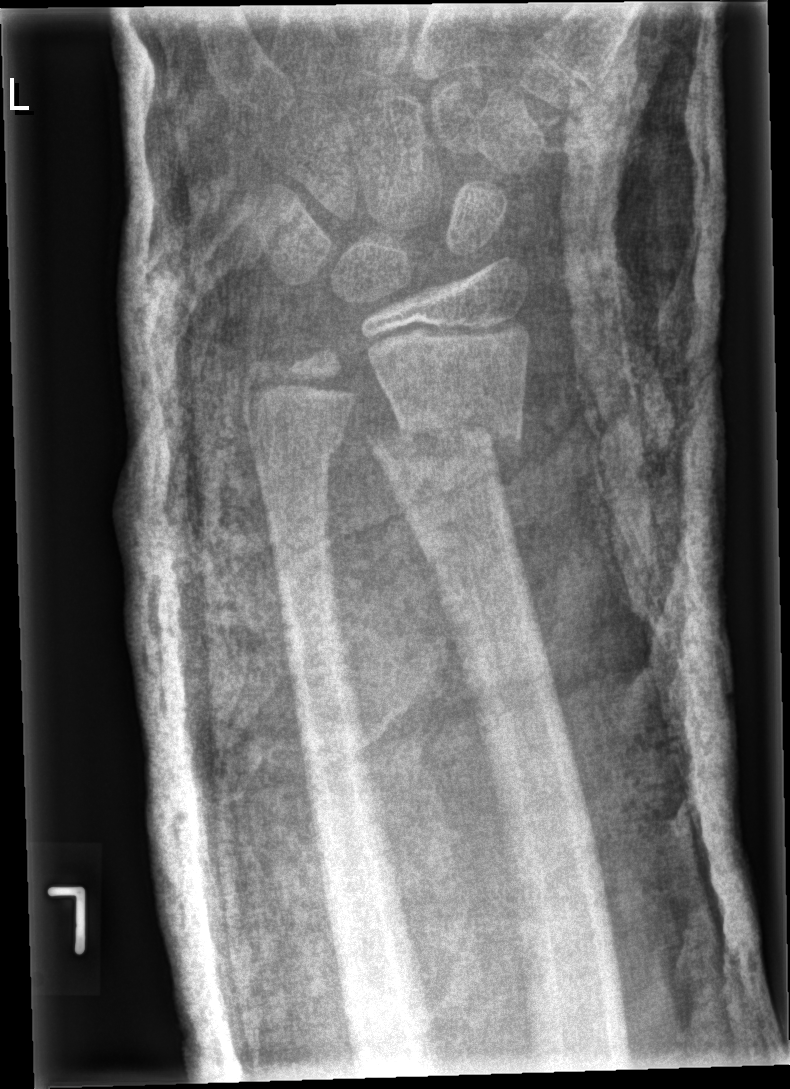 L plain radiograph of the wrist | posteroanterior view | 9.8y M | subsequent exam | in cast | 790 x 1089 px:
• Coordinates are [x1, y1, x2, y2] in image pixels.
• Fractures — <362,403>-<526,478>, <247,416>-<349,472>.
• AO/OTA classification: 23r-M/3.1; 23u-M/2.1.